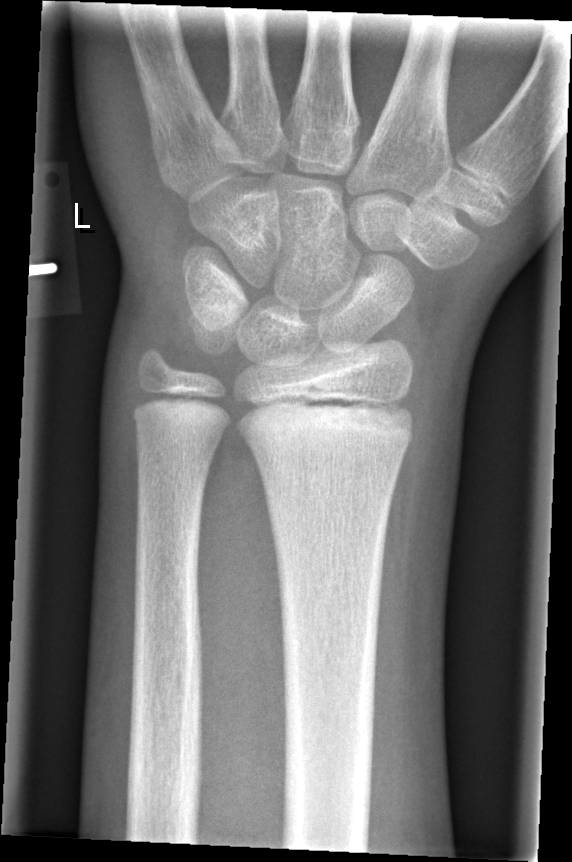 L wrist XR · PA/AP projection · age 9.1 y, girl · diagnosis uncertain.
Bone fracture = none labeled